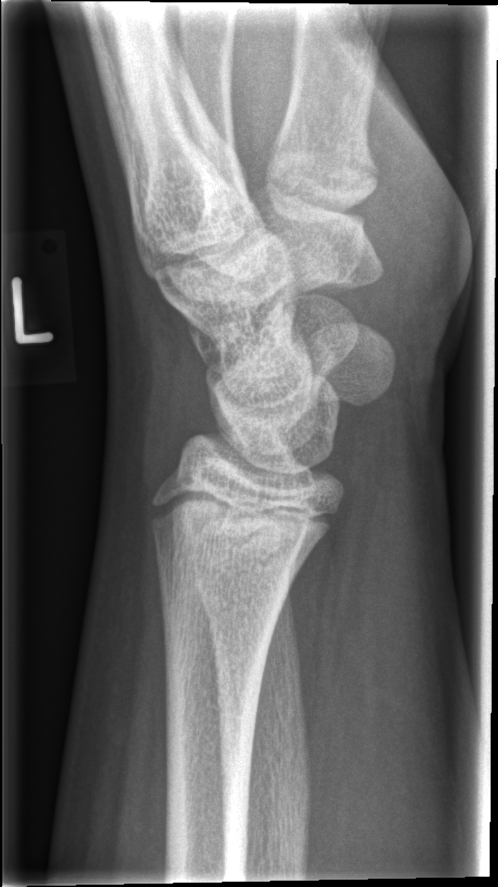 Lat · L pediatric wrist radiograph · 11.9-year-old girl:
fracture: none labeled